Right wrist XR | PA projection | pediatric patient (boy, age 14.9) | image size 569x986 — 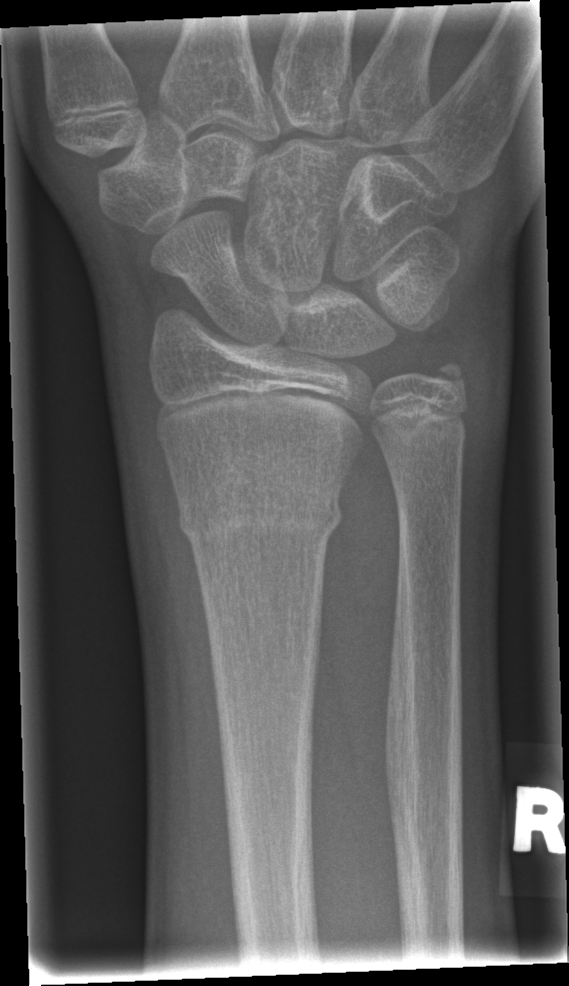
Fx = <175,481>-<344,550> <423,350>-<472,400>
AO classification = 23r-M/3.1; 23u-E/7